Left pediatric wrist radiograph | AP projection | 6.9-year-old female | 559x796 —

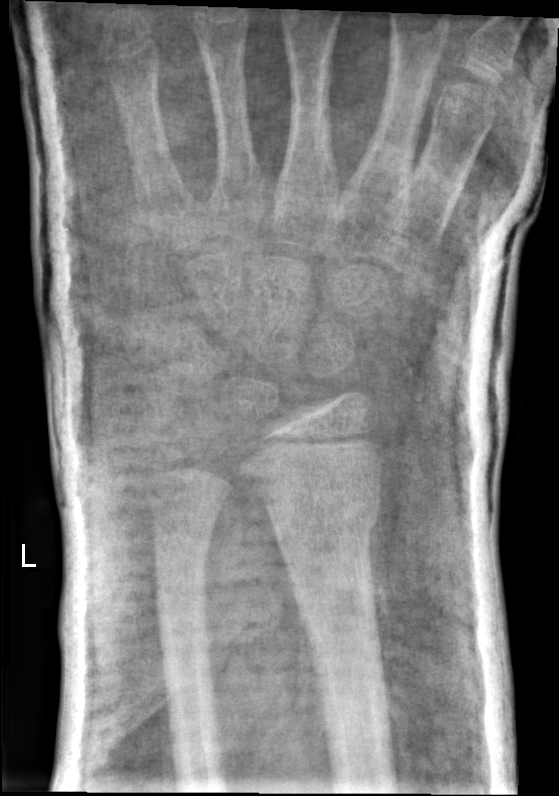 Fracture identified at [x1=255, y1=474, x2=386, y2=557]. AO/OTA classification: 23r-M/2.1.